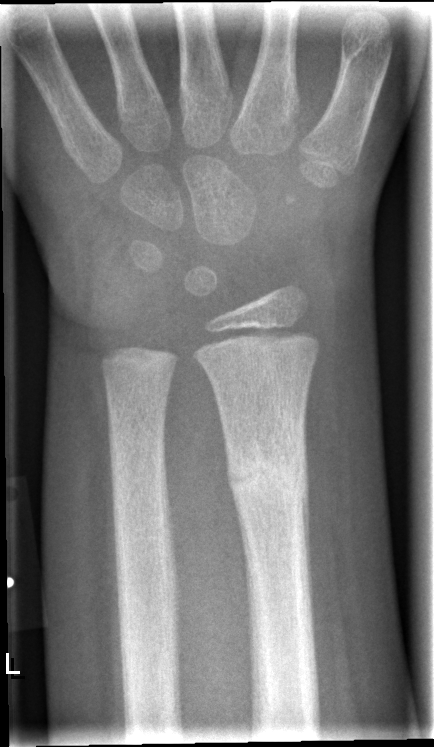 Left wrist plain film; PA/AP; 62.5 mm image width:
osteopenia: present
fracture: 1 @ bbox(222, 432, 311, 515)